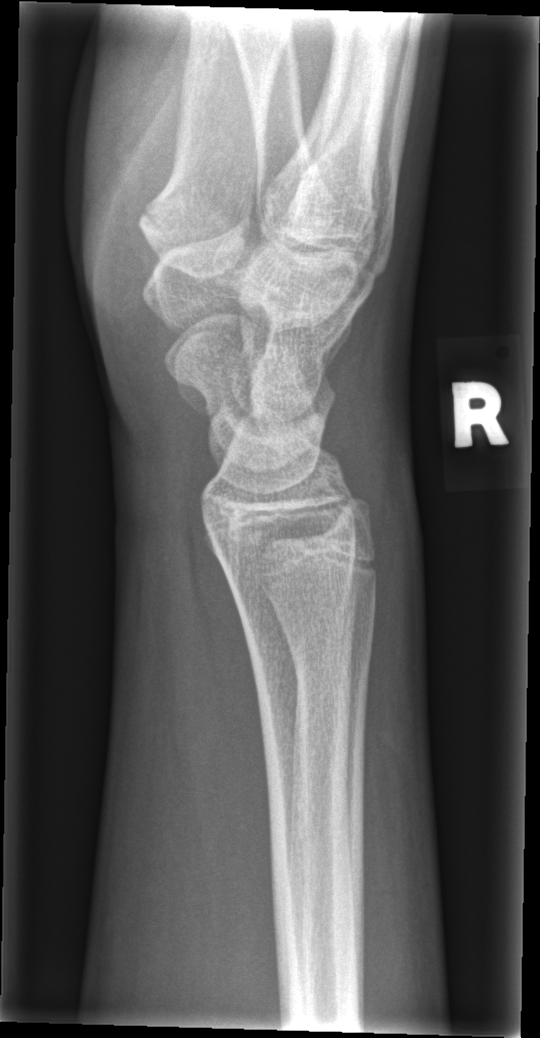 Right wrist X-ray · age 16.3 y, male:
• No fracture annotation.